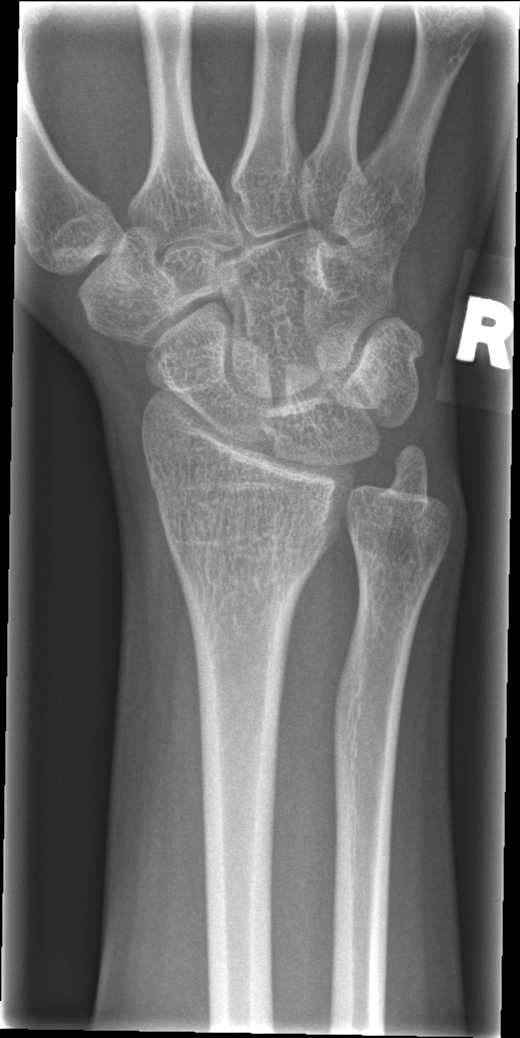

AP view; R wrist plain film; girl, 16 yo; presentation radiograph; image width 74.9 mm
Q: Locate any fractures.
A: No fracture bounding box